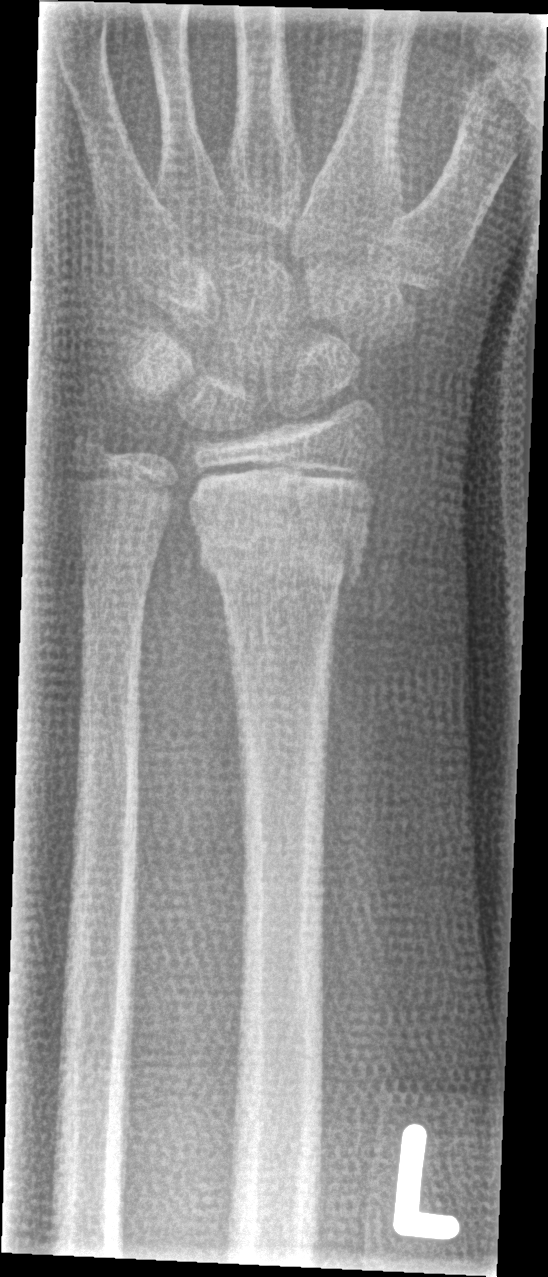

Left pediatric wrist radiograph, AP view, boy, 12.4 yo.
Findings: (pixel coordinates, top-left origin, xyxy) Two fractures at (194, 510, 369, 594) (66, 406, 122, 466).